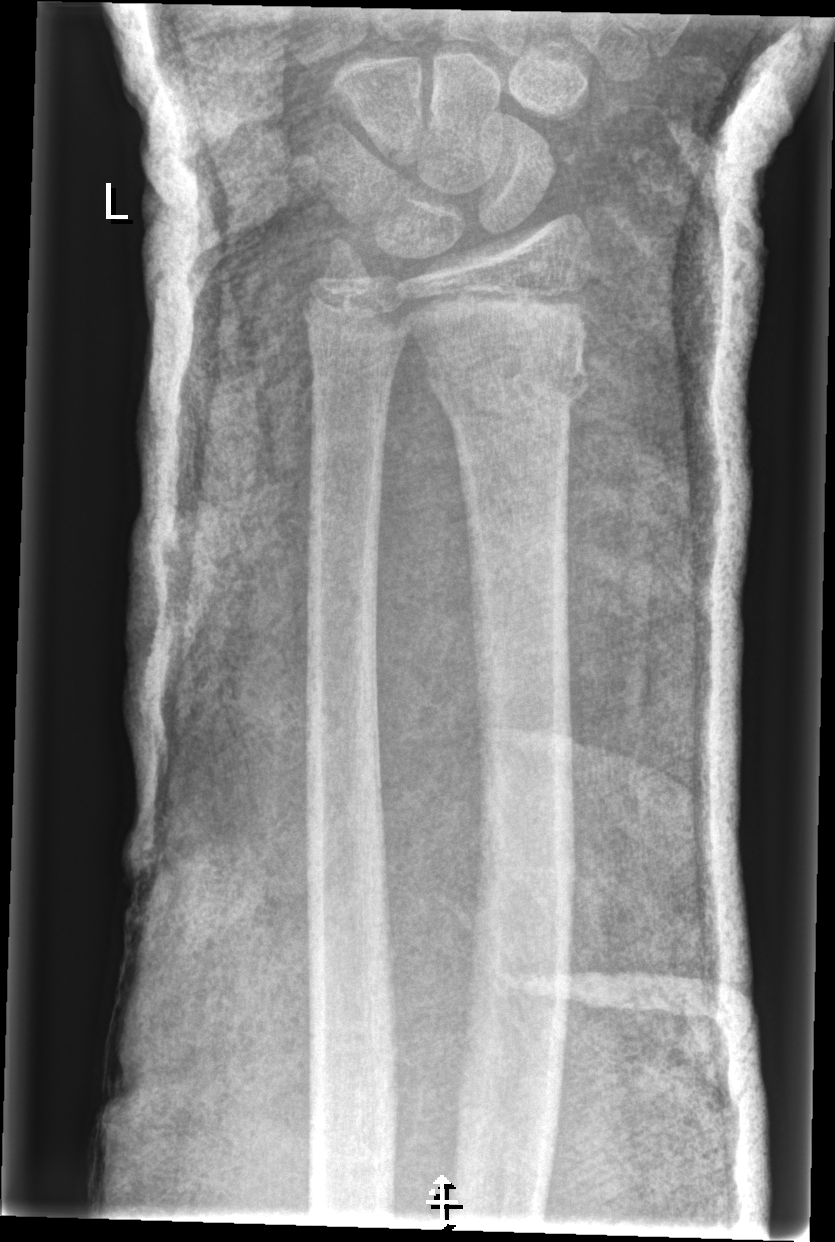

PA, L wrist radiograph, pediatric patient (boy, age 11.1), in cast, image width 120.2 mm.
* Boxes as x1,y1,x2,y2 (top-left / bottom-right, pixel units).
* Fx — (422, 329, 594, 427).